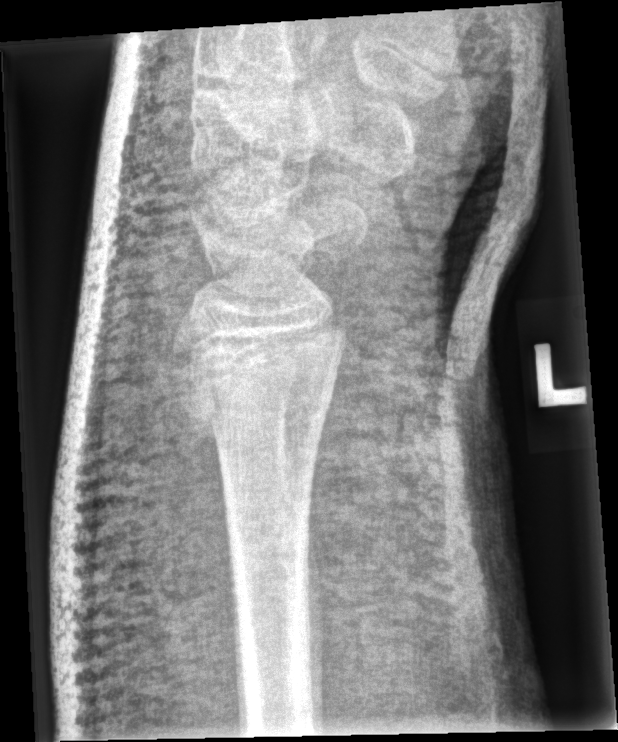

Left wrist radiograph; lat projection; 13-year-old female; subsequent exam; imaged through cast; Siemens; 618 x 742 px —
(boxes as x1,y1,x2,y2 (top-left / bottom-right, pixel units))
Fracture: [x1=168, y1=318, x2=348, y2=443]